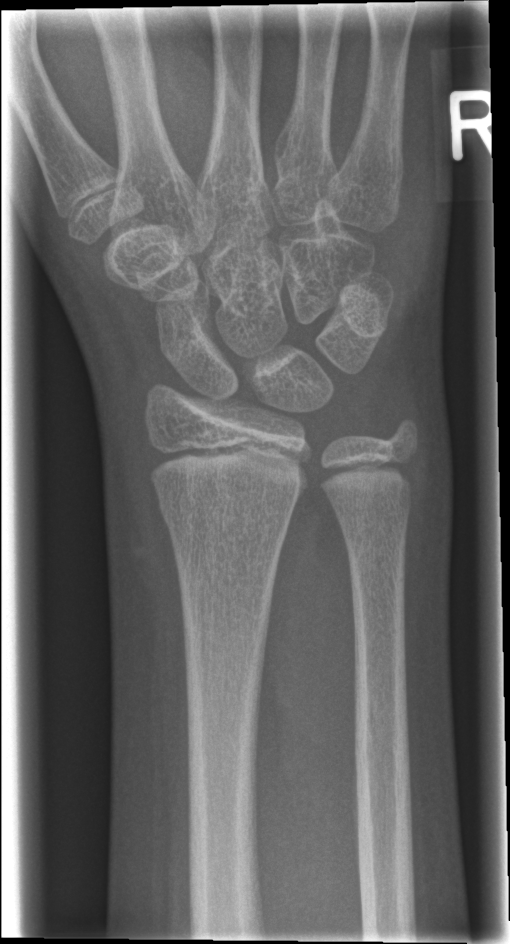

PA/AP view | right wrist radiograph | 10.7y F | detector: Siemens —
FINDINGS: (pixel coordinates, top-left origin, xyxy) Bone fracture — <155,486>-<297,542>. AO code 23r-M/2.1.